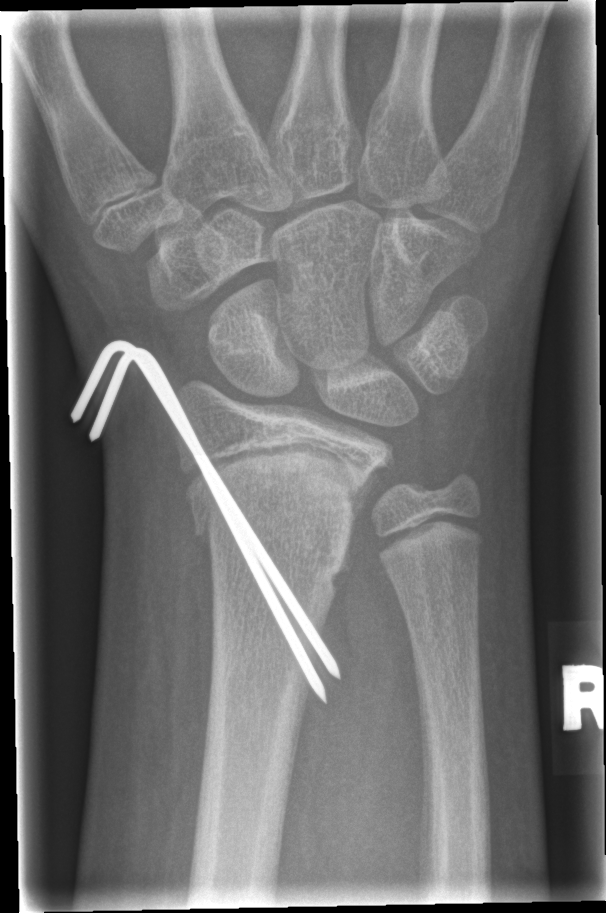 AP projection | right wrist XR | 14.4y M —
AO code: 23r-E/2.2
metallic hardware: bbox(71, 339, 341, 705)
Fx: bbox(182, 462, 371, 598)